Rt wrist radiograph | lateral view | pediatric patient (male, age 13.3) | initial study | 448 x 1026 px
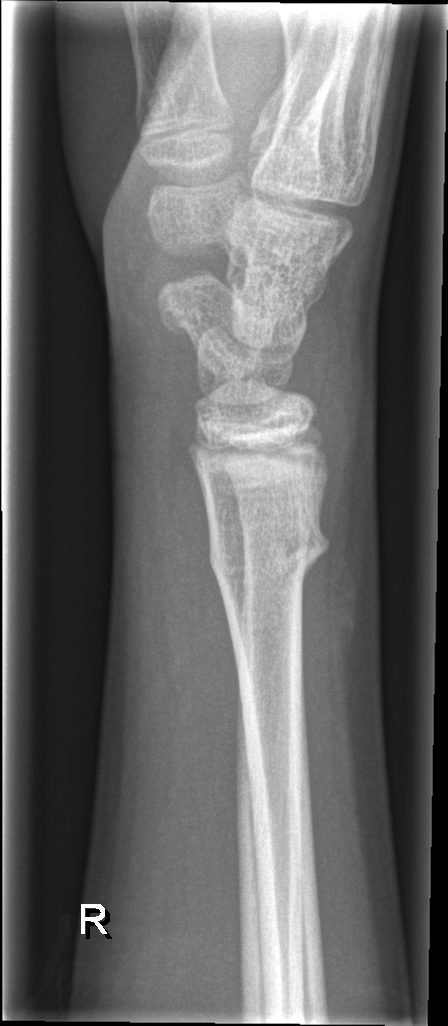

FINDINGS: (boxes as x1,y1,x2,y2 (top-left / bottom-right, pixel units)) Bone fracture: (203, 512, 335, 603). Pronator quadratus fat-pad sign: (153, 463, 245, 885).